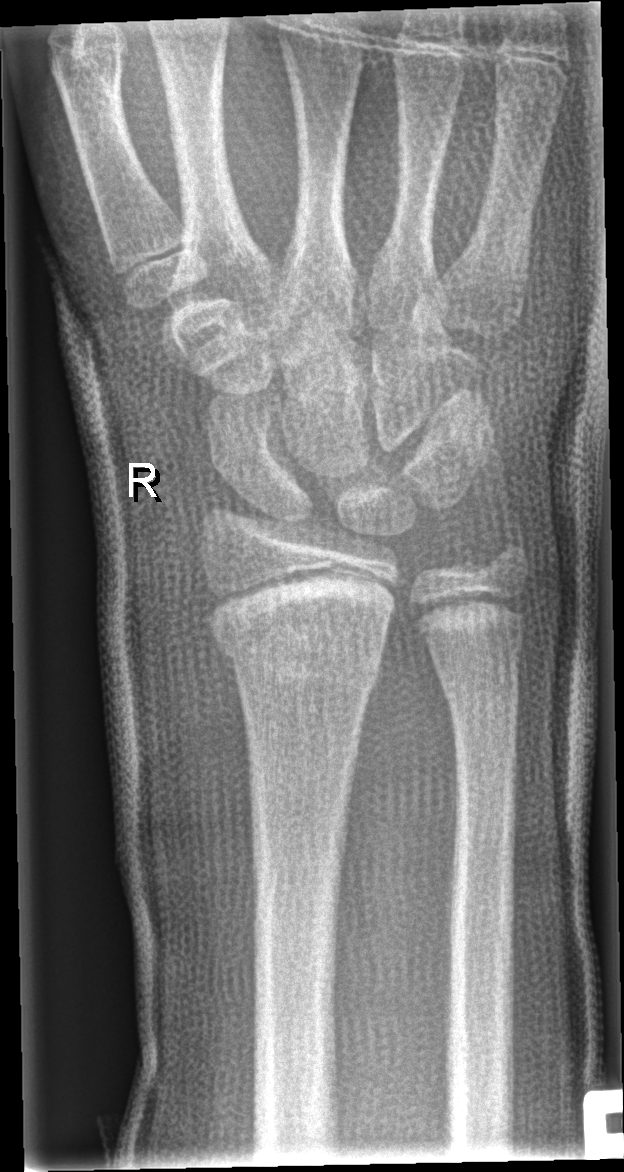

Right wrist XR; frontal view; 12.6-year-old boy; follow-up; in cast; acquired on Siemens; image size 624x1172
FINDINGS — Bone fracture identified at (209, 566, 396, 692).